Rt wrist X-ray; lat view; detector: Siemens.
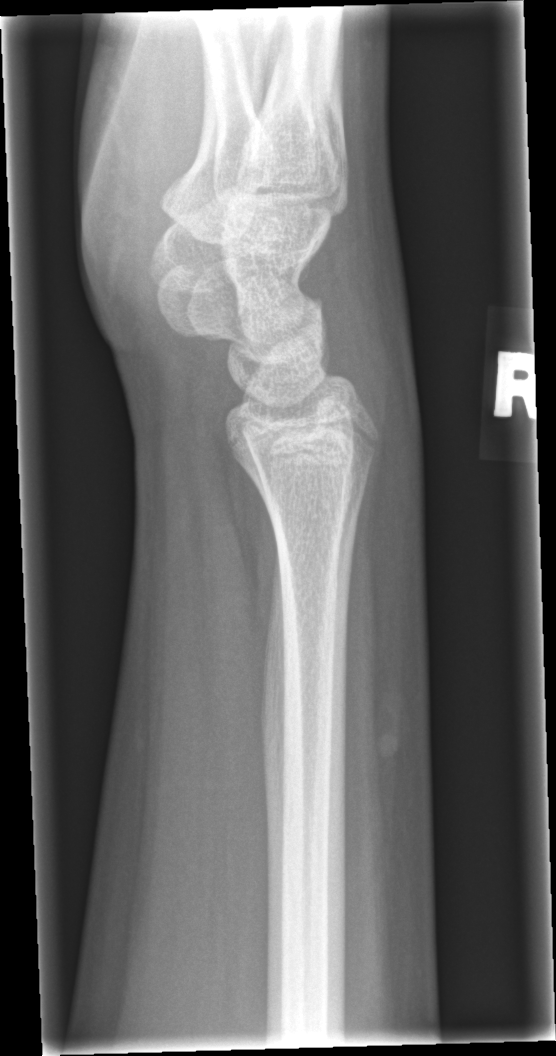
No Fx annotated.